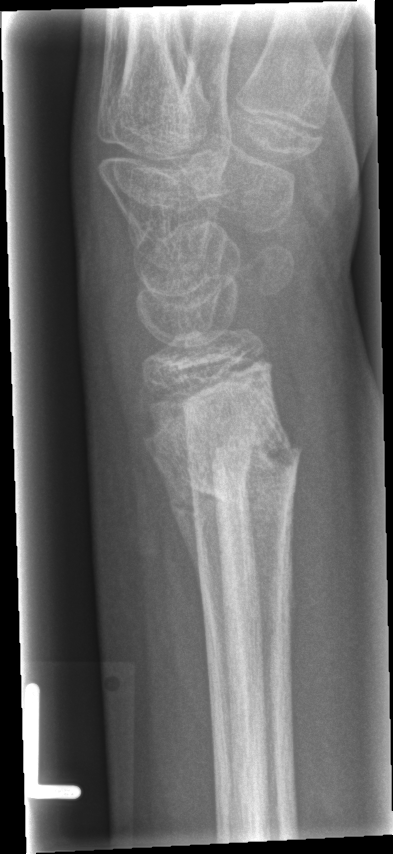 Lateral projection · left wrist XR · subsequent exam · 393x854 —
- Bounding boxes in image-pixel xyxy.
- Periosteal reaction identified at 161 468 236 757.
- Fracture classified AO/OTA 23r-M/3.1; 23u-E/7.
- Fx: 163 408 303 525.
- Reduced bone mineral density.